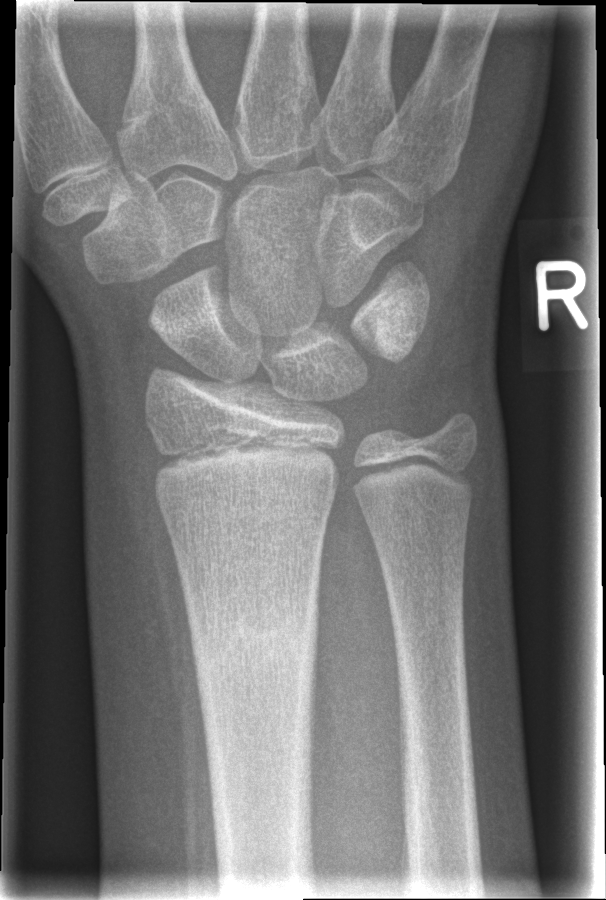
R wrist XR, frontal, pediatric patient (male, age 11.9), subsequent exam.
Bone fracture = 188 609 320 678